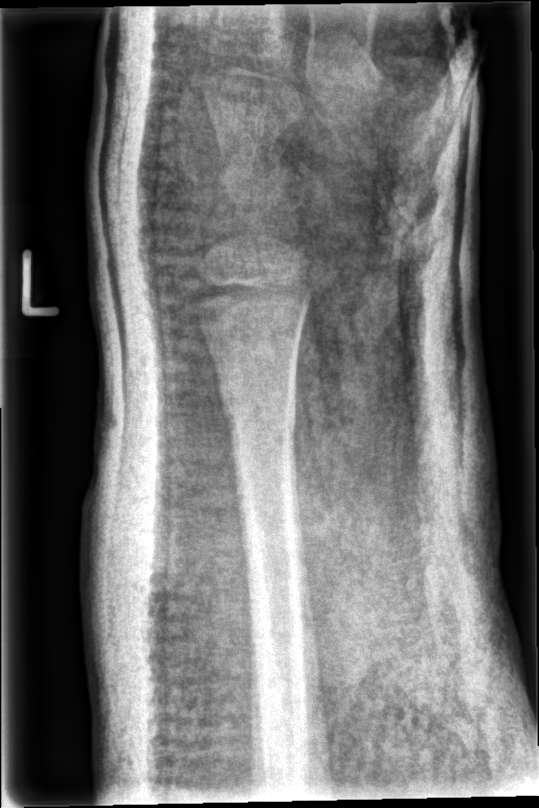
Lat view; Lt wrist XR; age 9.9 y, male; follow-up study; imaged through cast; 539 by 808 pixels.
- Bounding boxes in image-pixel xyxy.
- Fracture classified AO/OTA 23r-M/3.1.
- Fracture — (left=215, top=381, right=300, bottom=445).